Lat view; Rt pediatric wrist radiograph; 17.8-year-old male; 77.2 mm image width —
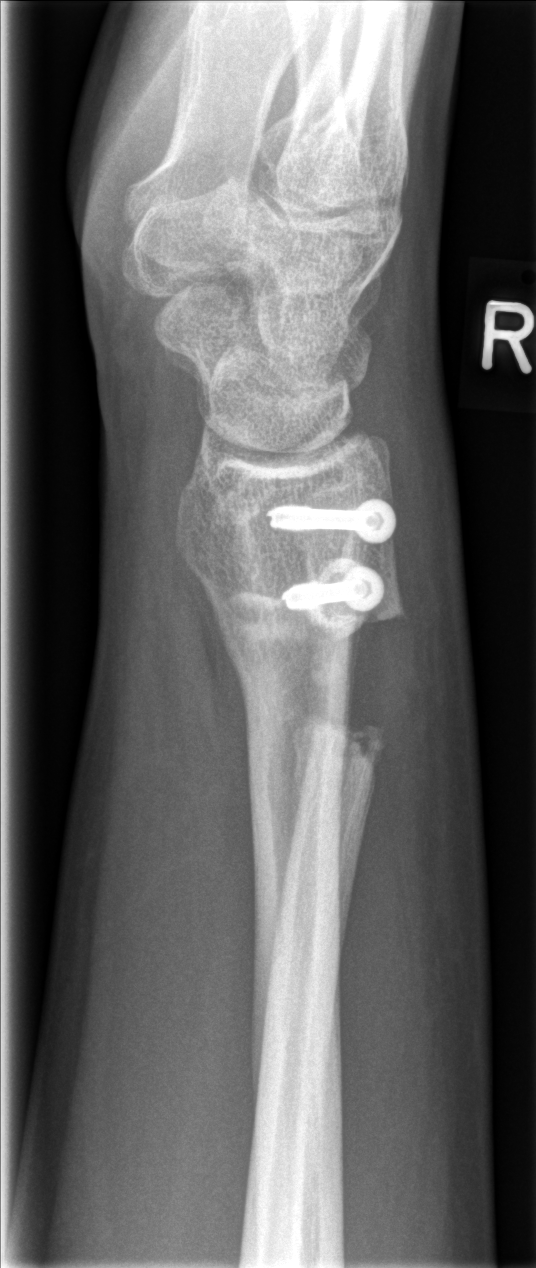

Findings: (boxes as x1,y1,x2,y2 (top-left / bottom-right, pixel units)) Bone variant identified at 280 478 410 808. Hardware — 278 559 393 622 | 261 497 400 544. No fracture labeled.